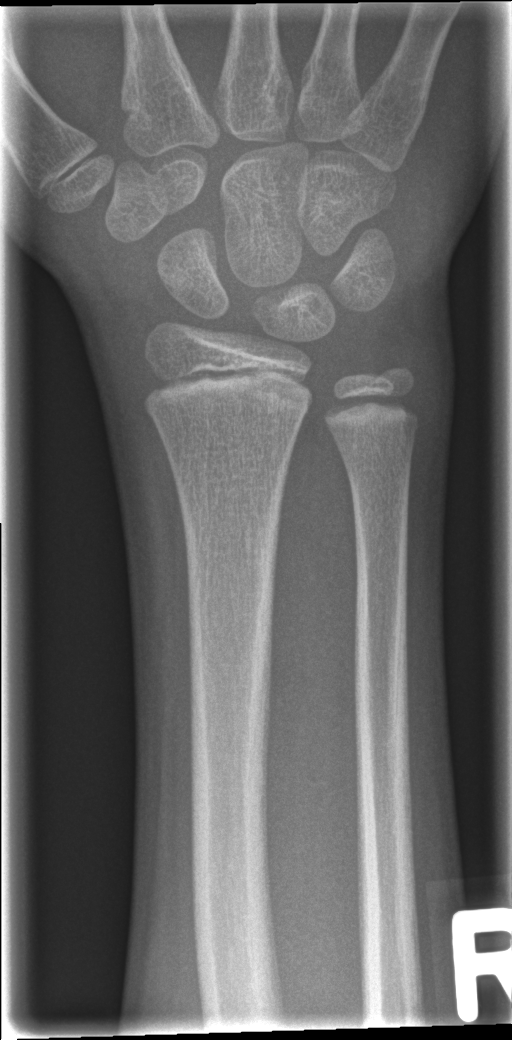
Posteroanterior view; right plain radiograph of the wrist; Siemens —
• Fracture: none labeled.